PA | R plain radiograph of the wrist | girl, 11.4 yo | image 85.8 mm wide | 596 by 924 pixels:
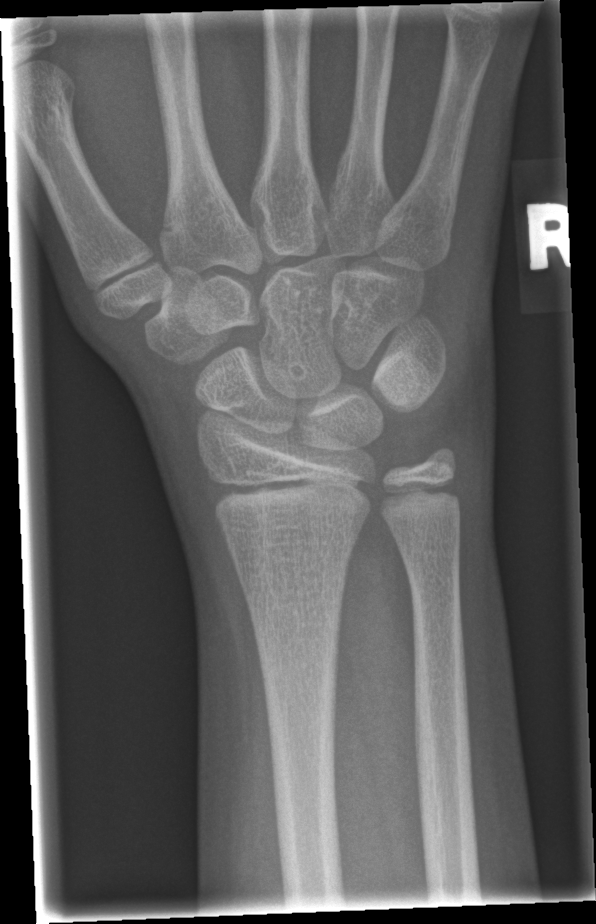 Bone fracture = none labeled